Rt wrist XR · AP view · age 8.3 y, girl · imaged through cast

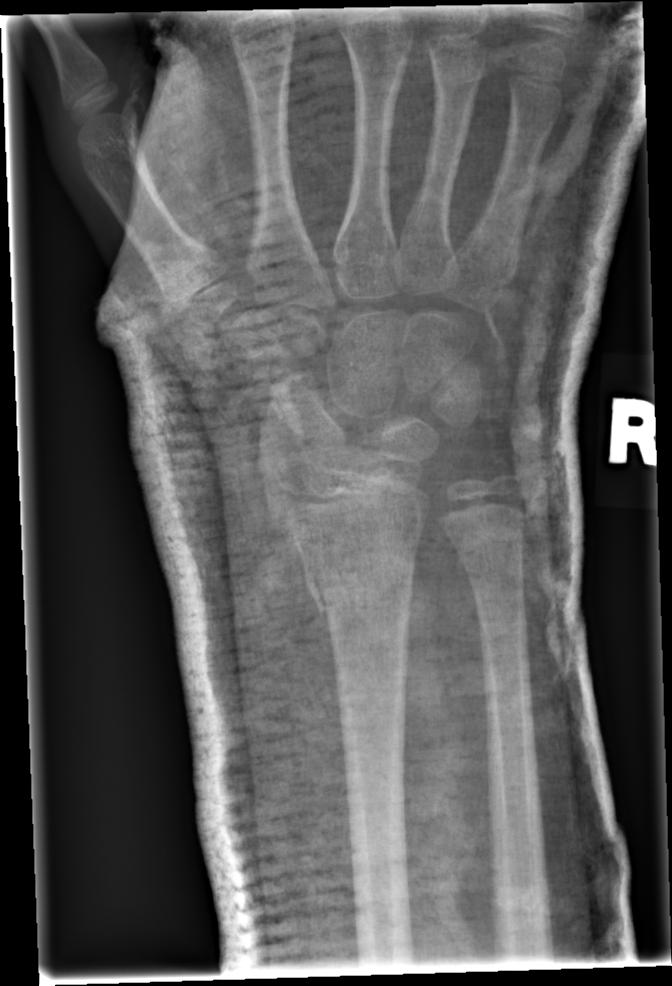

FINDINGS: Fracture — (305, 545, 419, 621). Fracture classified AO/OTA 23r-M/2.1.